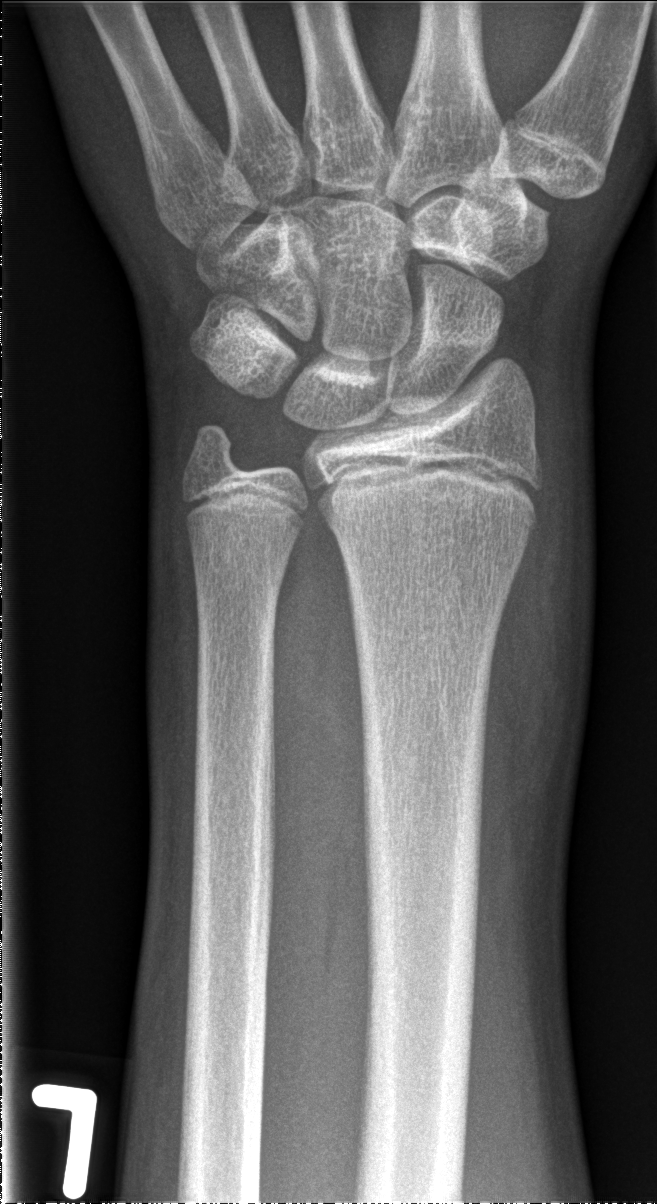 PA/AP · left wrist plain radiograph of the wrist:
Soft tissue abnormality: 479,397,595,865. Fx present but not clearly seen in this view.